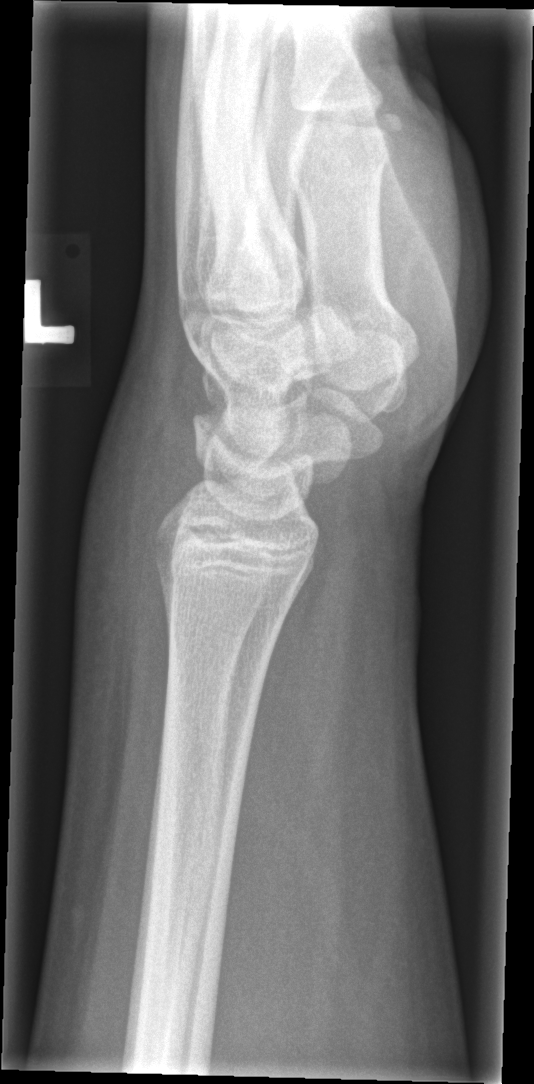
Lt wrist radiograph; lateral; 13.8-year-old girl; initial study —
FINDINGS: (boxes as x1,y1,x2,y2 (top-left / bottom-right, pixel units)) No Fx annotated. Soft-tissue finding: [x1=63, y1=348, x2=184, y2=722].